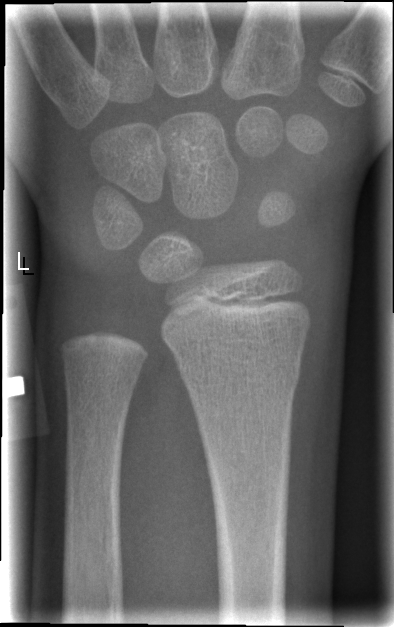 AP projection, Lt wrist X-ray, age 8.1 y, girl, index exam, Siemens —
(pixel coordinates, top-left origin, xyxy)
Bone fracture = 1 @ [174, 343, 306, 401]